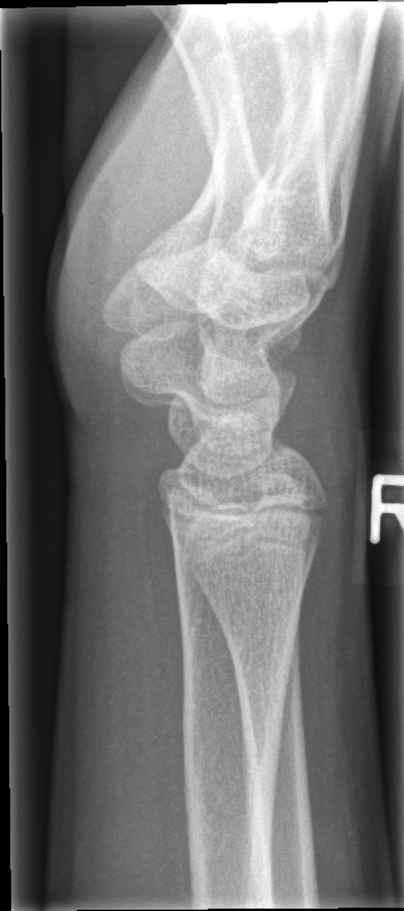
Right wrist XR, lateral, 12.8-year-old girl, index exam, 404 by 911 pixels.
Fx = none labeled